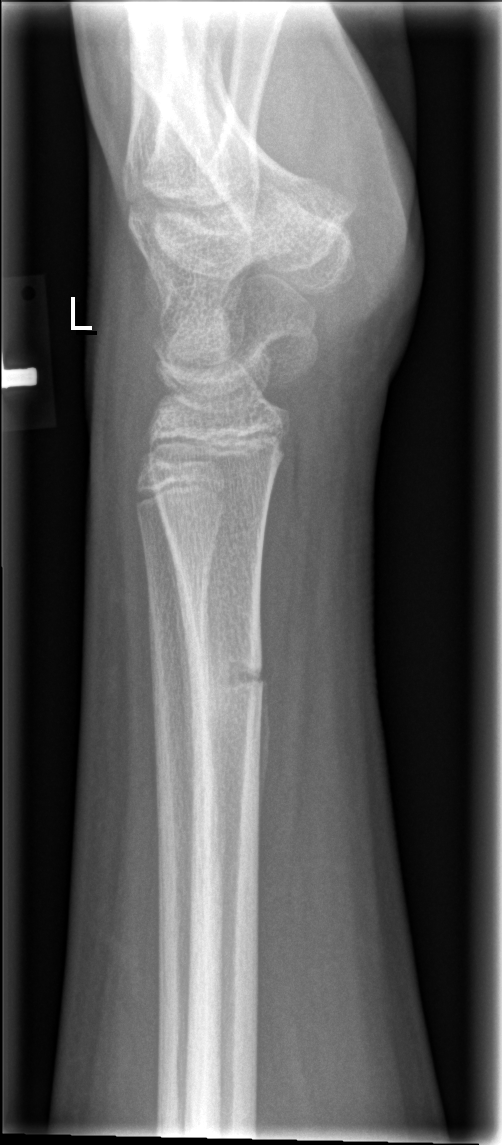
Lateral view | L pediatric wrist radiograph | boy, 14.9 yo —
Periosteal new bone: (168, 542, 196, 818); (258, 643, 271, 830)
AO/OTA: 23r-M/3.1
Fx: (181, 643, 272, 706)